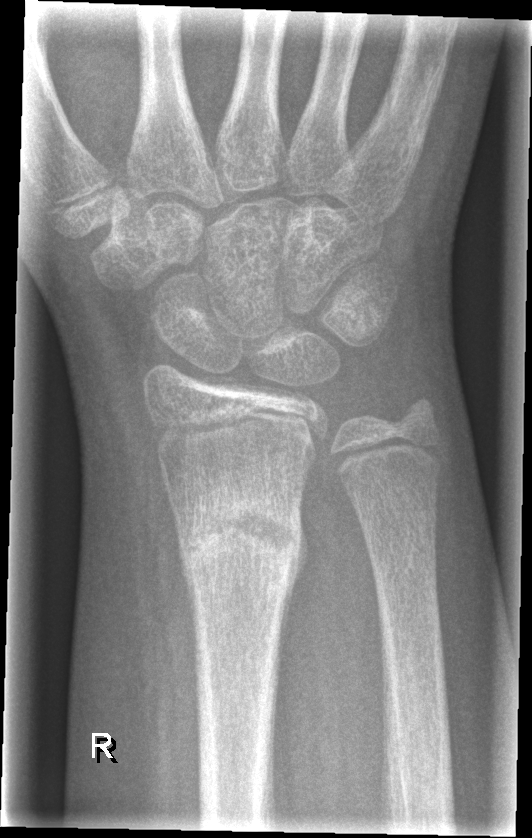

Posteroanterior | right wrist plain film | 10.8y F | follow-up study
Bone fracture: 168 477 308 595
Osteopenia: present
Periosteal reaction: 1 @ 280 510 311 647